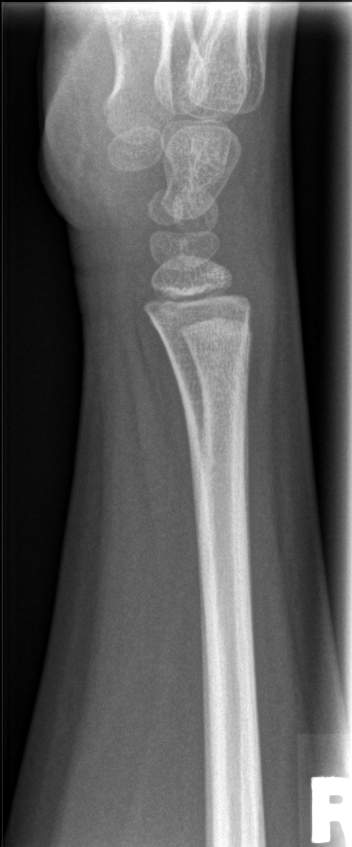
Right wrist XR | lateral —
No fracture bounding box.